Rt plain radiograph of the wrist, PA projection, 12.8y F, initial study:
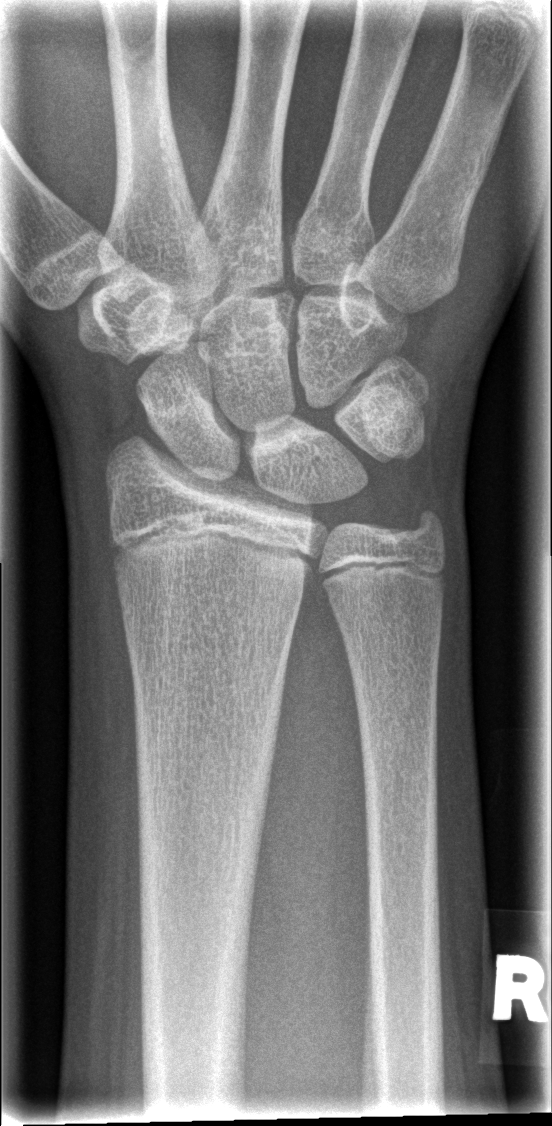 {"fracture": "none labeled"}